Right wrist XR, lateral projection —
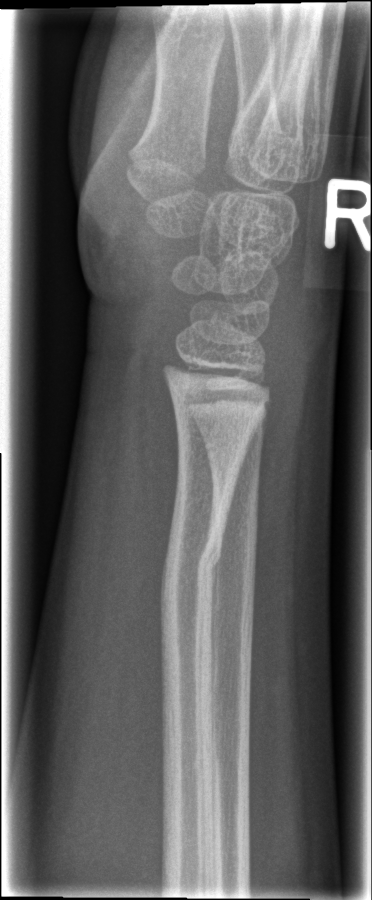

Q: What is the AO/OTA classification?
A: AO/OTA classification: 23r-M/2.1
Q: Locate any fractures.
A: One Fx at (left=156, top=521, right=227, bottom=607)